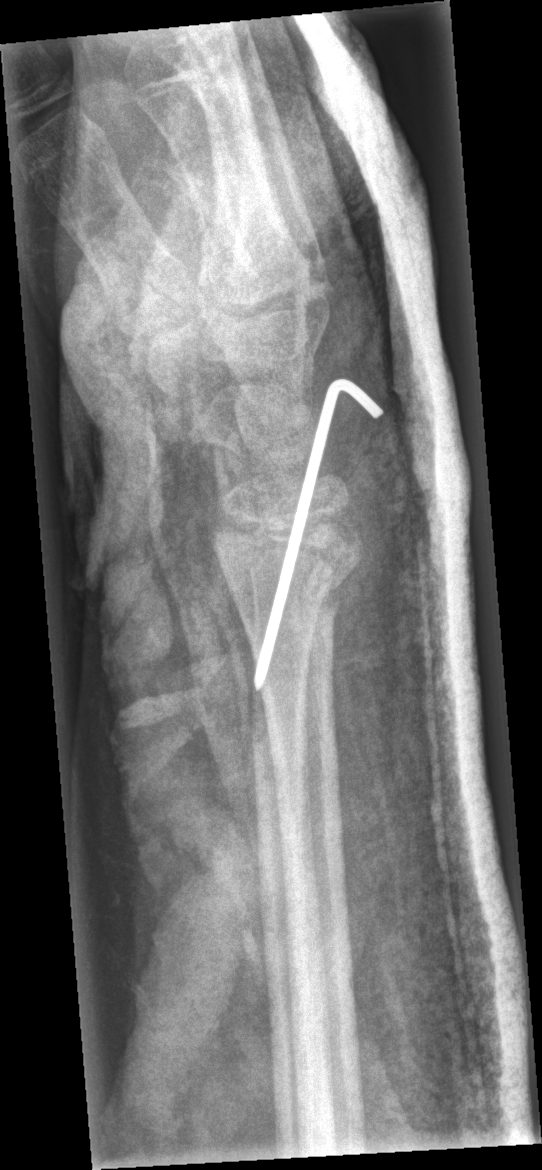

Right plain radiograph of the wrist, lateral, cast in situ, detector: Siemens, 542 x 1170 px —
# coordinates are [x1, y1, x2, y2] in image pixels
ao: 23r-E/2.1; 23u-E/7
fracture: 1 @ (left=208, top=512, right=369, bottom=619)
metal: (left=249, top=372, right=386, bottom=695)